R plain radiograph of the wrist | AP | pediatric patient (girl, age 11.2): 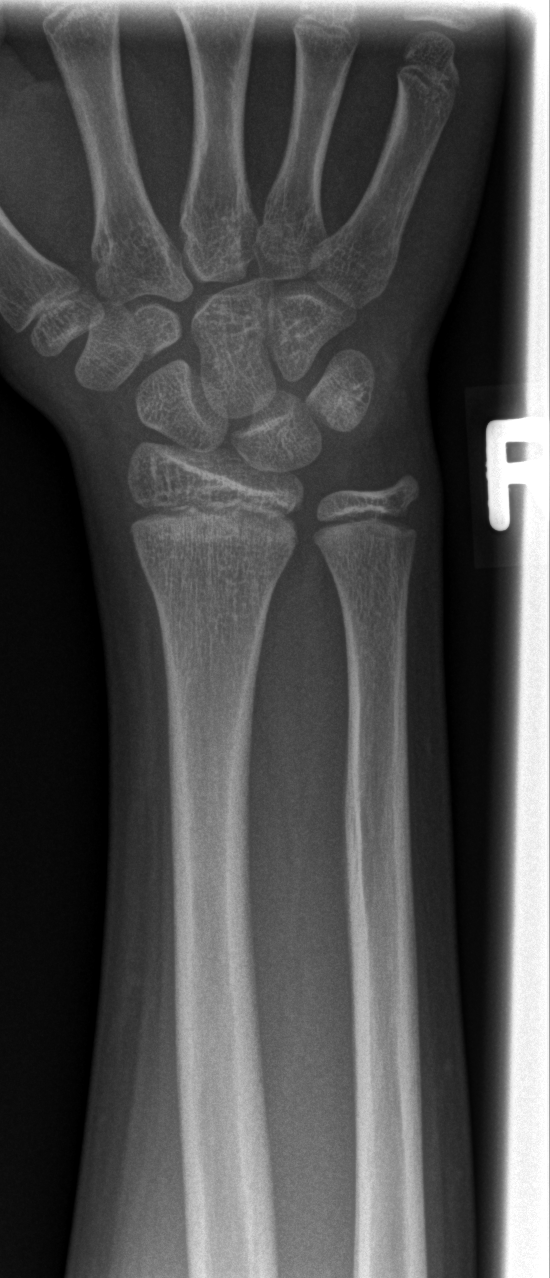
FINDINGS: Fx: none.